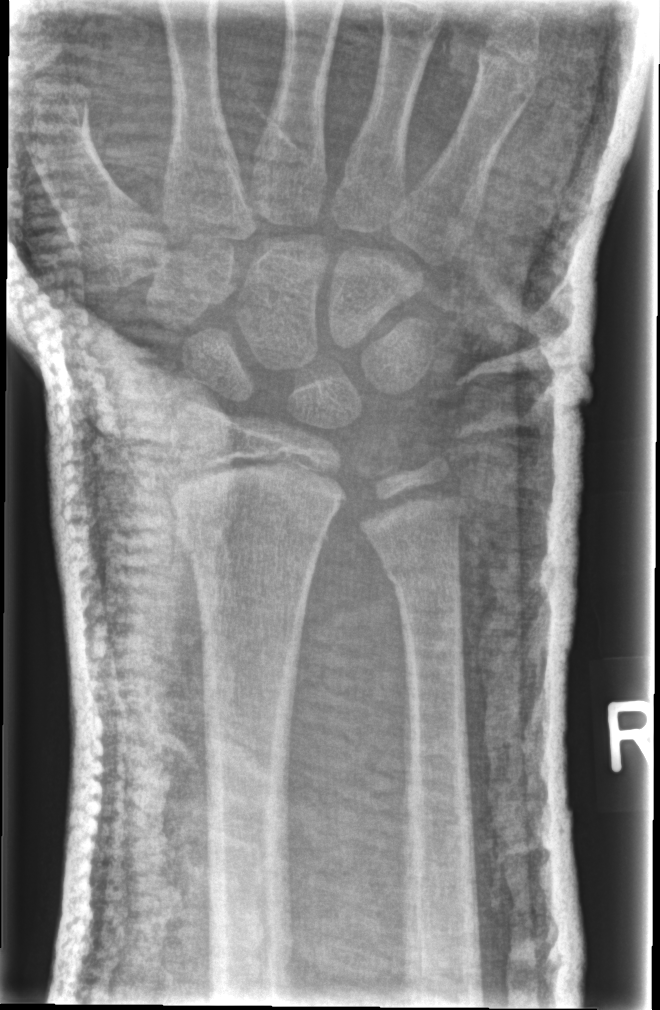
Frontal, R wrist XR, cast in situ —
* Two fractures at (left=176, top=515, right=327, bottom=612); (left=382, top=552, right=469, bottom=618).